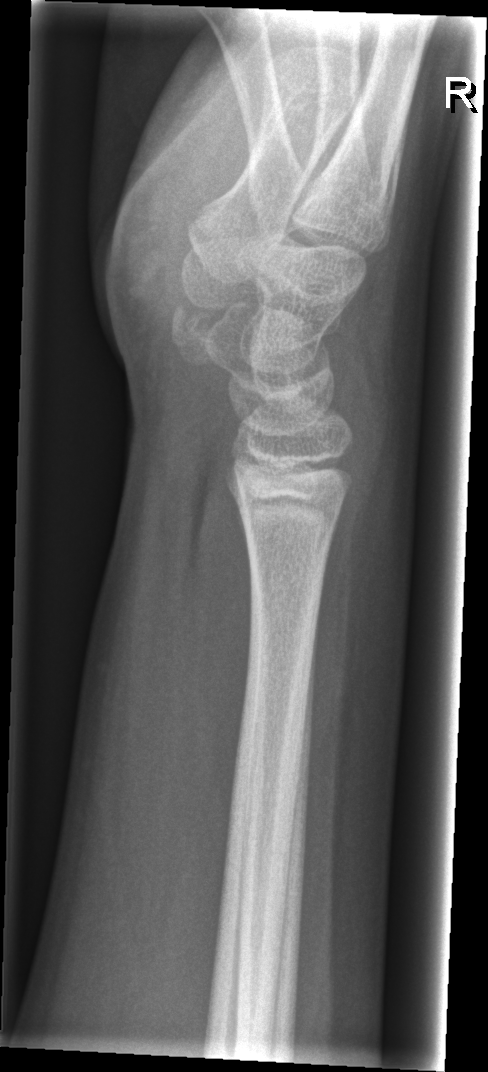 Lateral projection · right wrist radiograph · age 12.9 y, boy —
• No Fx annotated.